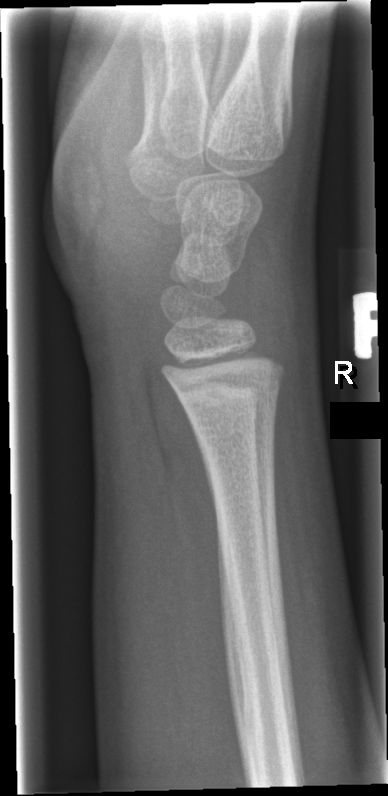
Lat; right wrist plain film; boy, 7.7 yo:
* Fracture: none labeled.